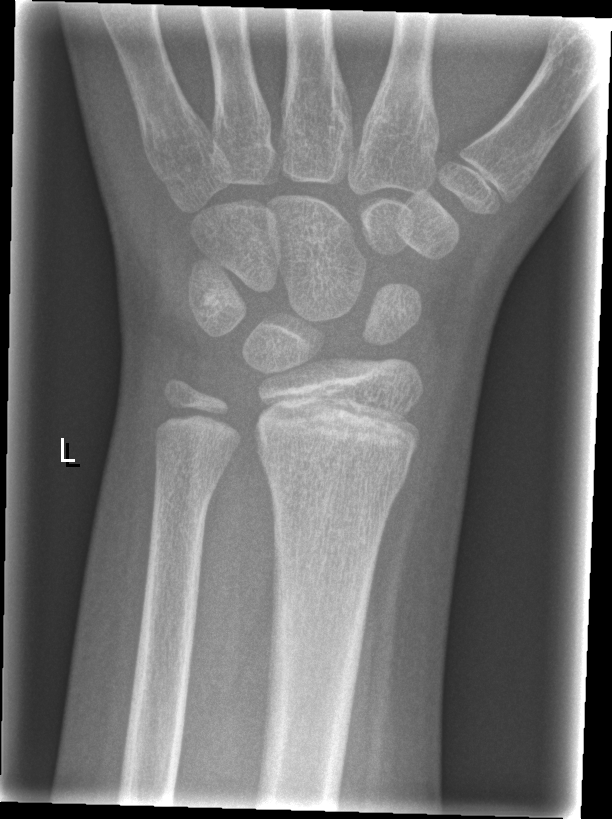

PA/AP projection, Lt plain radiograph of the wrist, presentation radiograph, image width 88.1 mm
AO/OTA = 23r-M/2.1
Bone fracture = [260, 446, 414, 498]